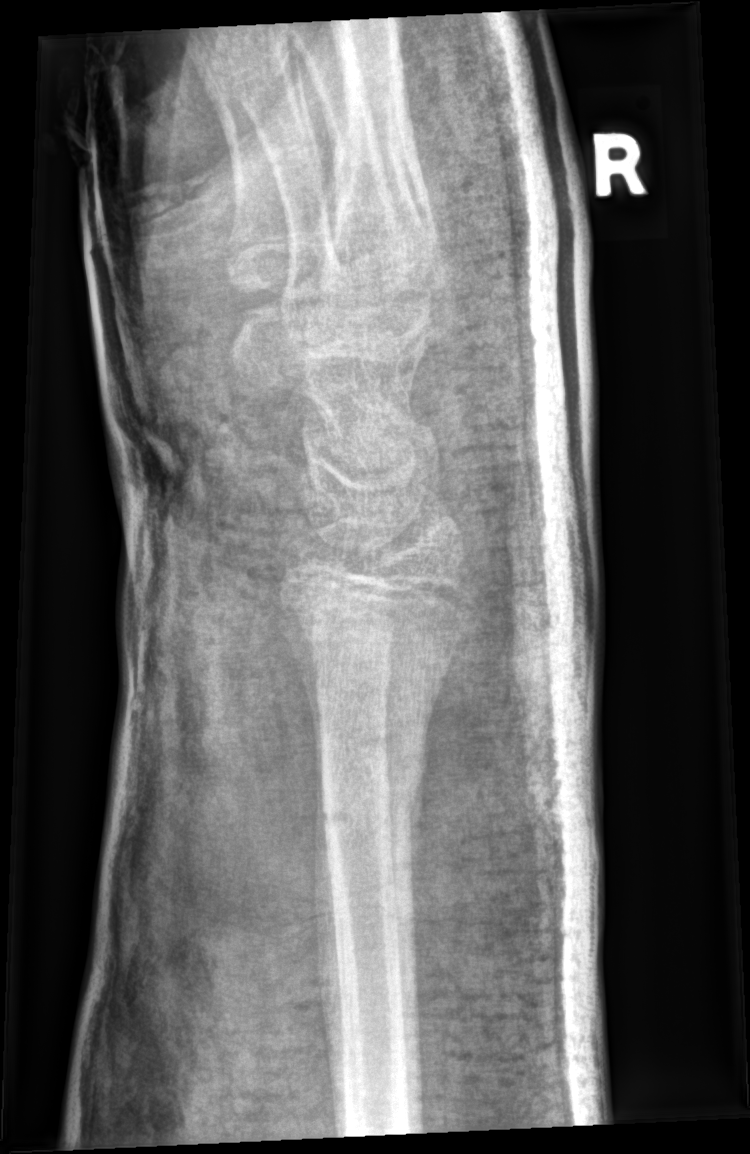
Lat projection; R pediatric wrist radiograph; 13.2-year-old male
AO code = 23r-M/3.1; 23u-E/7
Fx = 1 @ (left=318, top=771, right=423, bottom=849)